Lat view | right wrist XR.

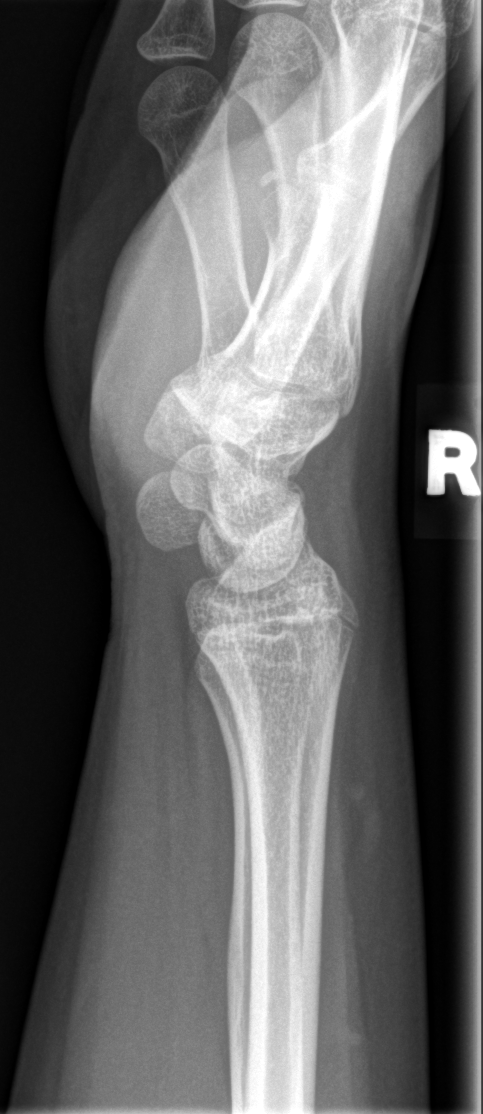
Fracture = none labeled